Lt pediatric wrist radiograph | PA/AP view | in cast 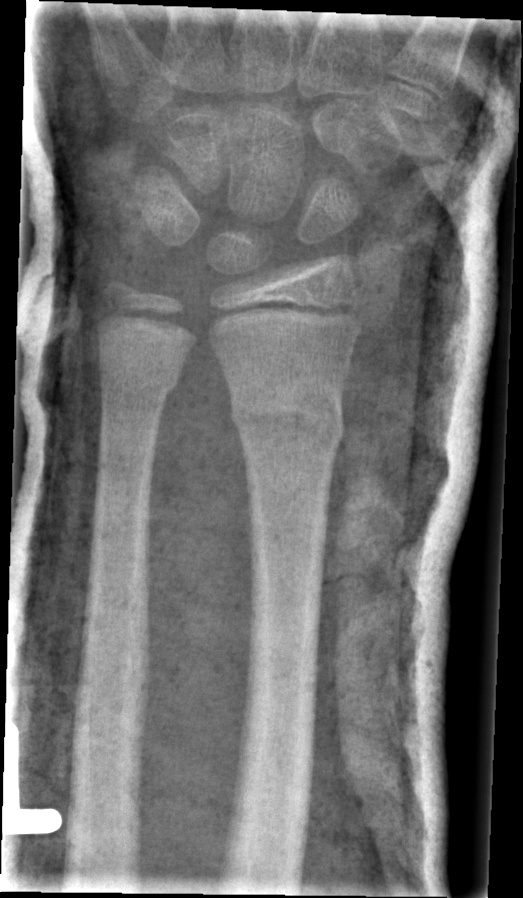

(boxes as x1,y1,x2,y2 (top-left / bottom-right, pixel units))
AO/OTA: 23-M/2.1
bone fracture: 2 @ 226 370 348 460; 92 354 187 413